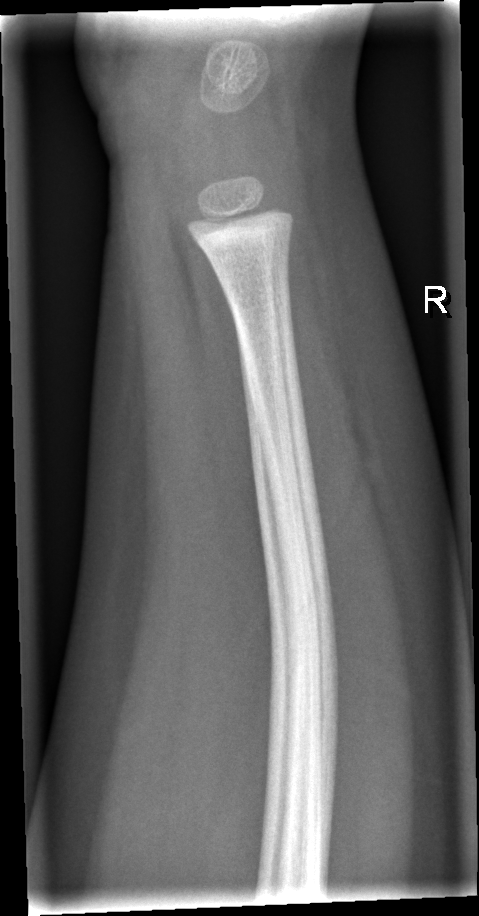
R plain radiograph of the wrist; lat projection; 3.9-year-old boy.
(boxes as x1,y1,x2,y2 (top-left / bottom-right, pixel units))
Q: Locate any fractures.
A: One fracture at [254, 522, 343, 842]